R wrist plain film | frontal view | 3.8-year-old male.
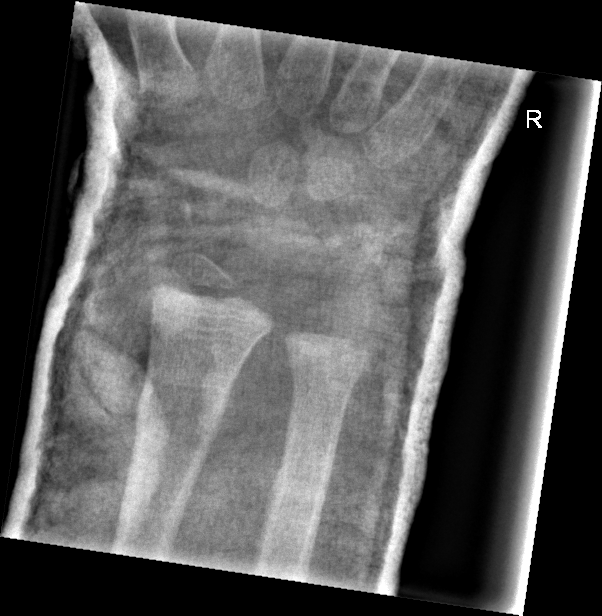
fracture: 2 @ bbox(130, 375, 233, 453); bbox(281, 348, 369, 415)